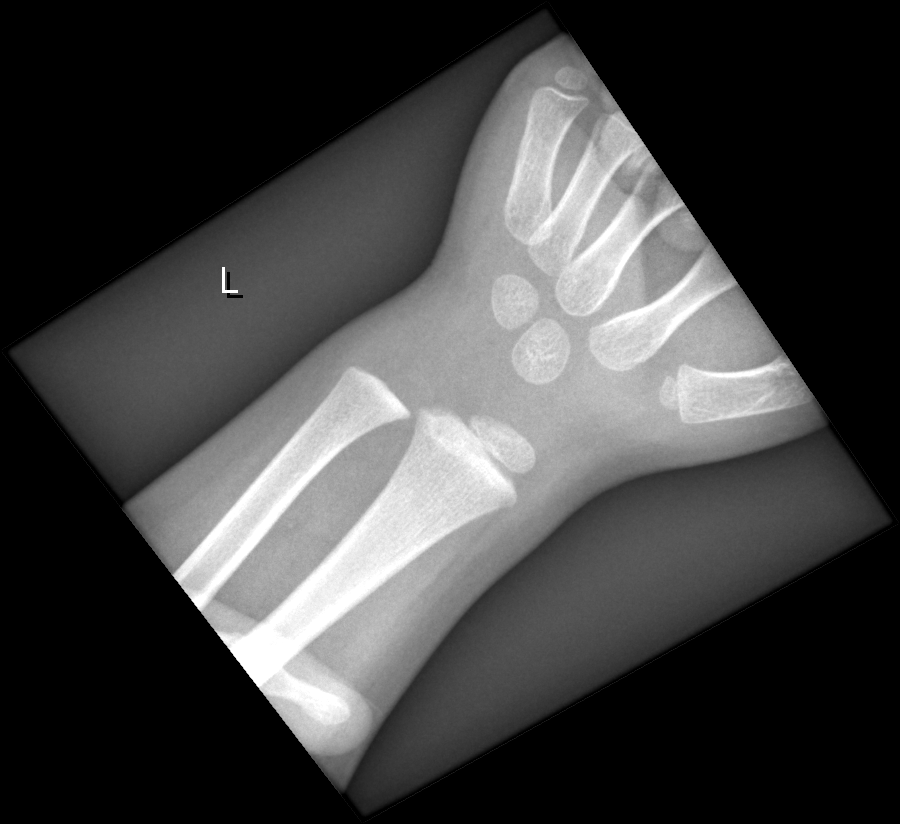
Posteroanterior projection, left wrist XR, 900 by 824 pixels —
FINDINGS — No fracture bounding box.